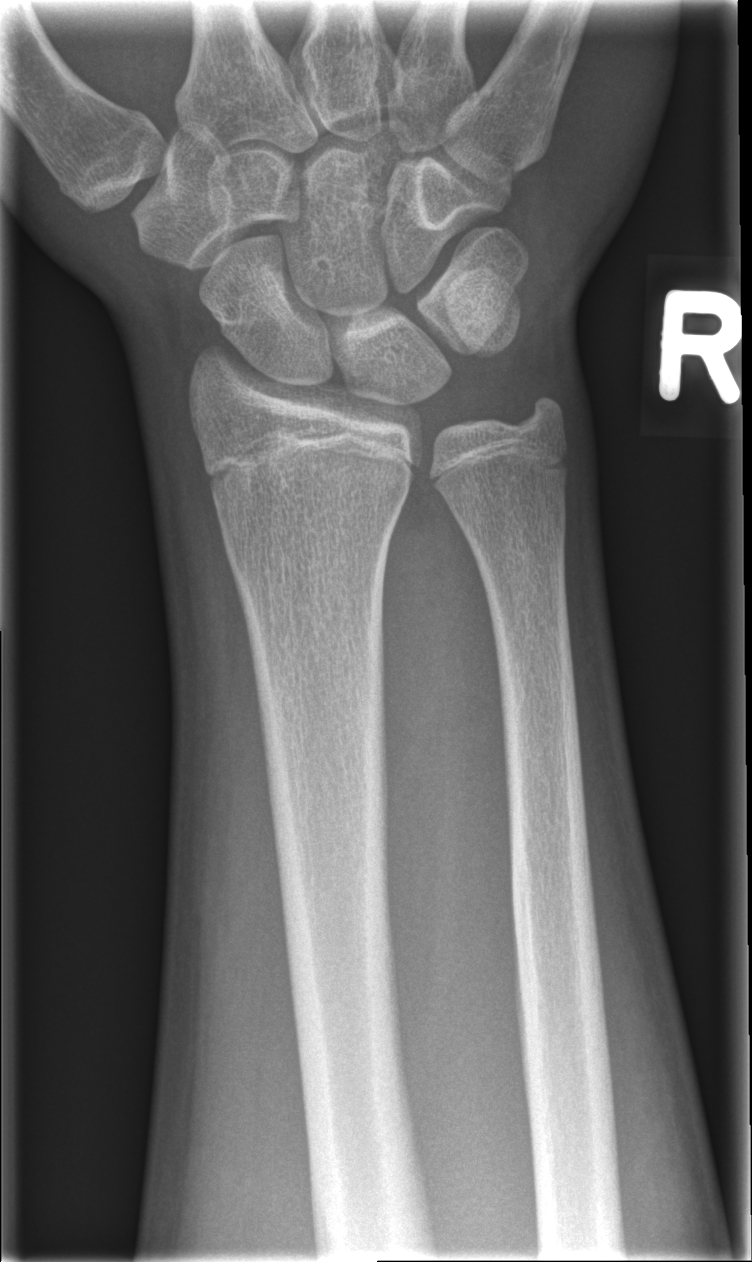 AP, right wrist XR, 15.8y M, image size 752x1262 —
bone fracture: none labeled